L wrist X-ray · PA/AP view · detector: Siemens —

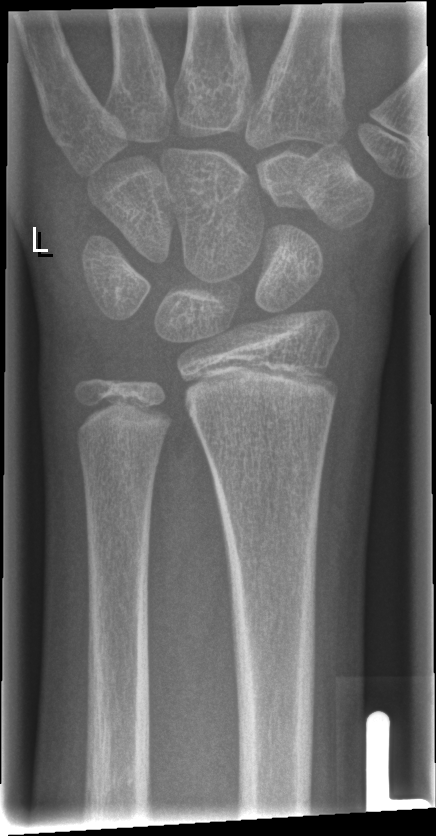 FINDINGS: Fx: none.